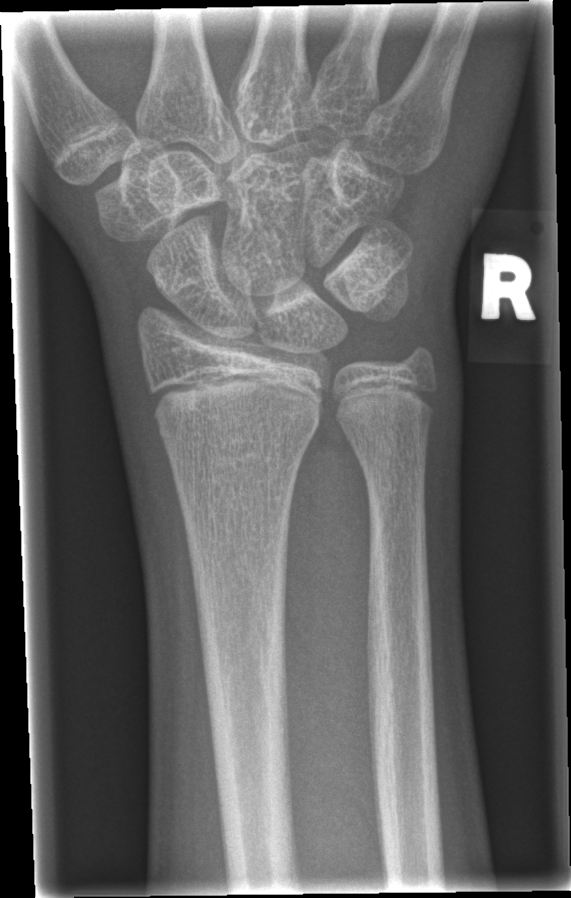
Frontal · Rt plain radiograph of the wrist · female, 12.2 yo.
bone fracture: none labeled